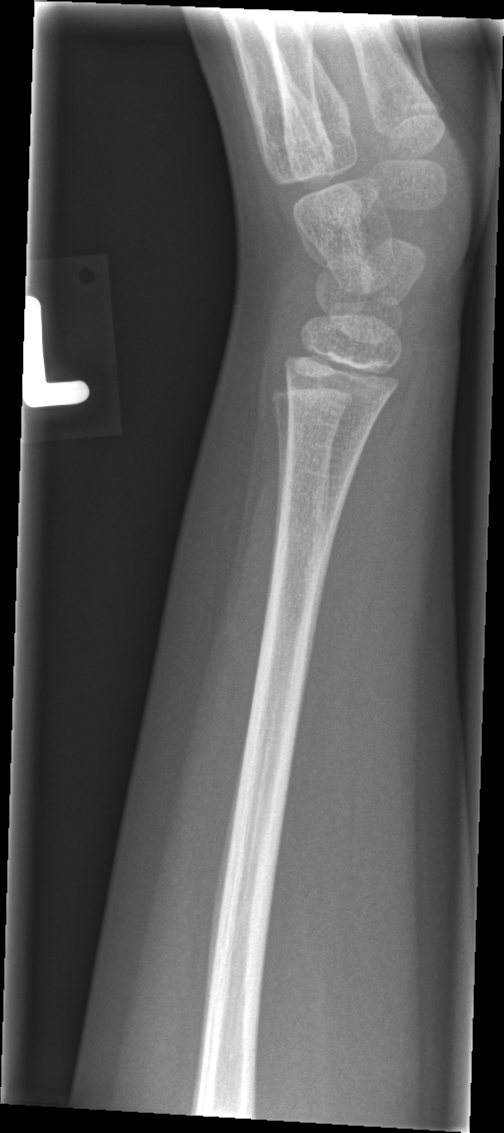 Left pediatric wrist radiograph; lat; pediatric patient (girl, age 7)
Fracture = none labeled